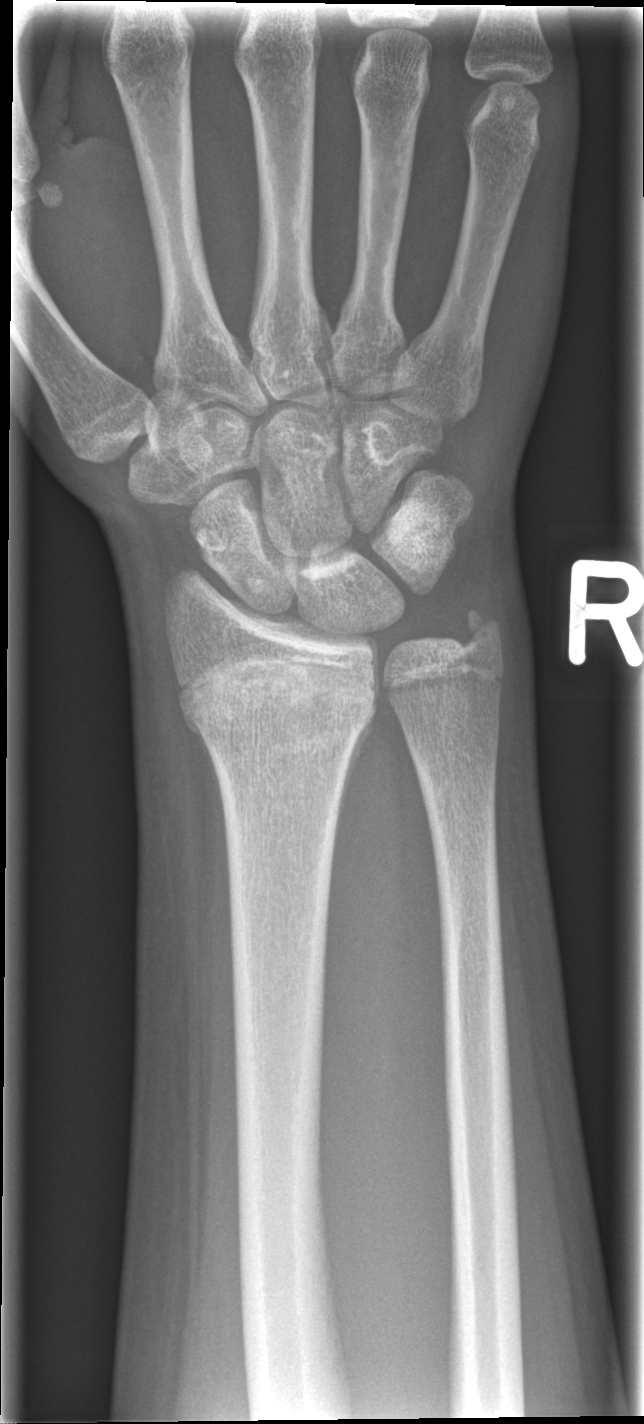

Right pediatric wrist radiograph · AP · image width 92.7 mm
  # bounding boxes in image-pixel xyxy
  fracture: 2 @ <173,653>-<383,771>, <449,598>-<512,664>